Frontal view; left pediatric wrist radiograph; 3.7y F —
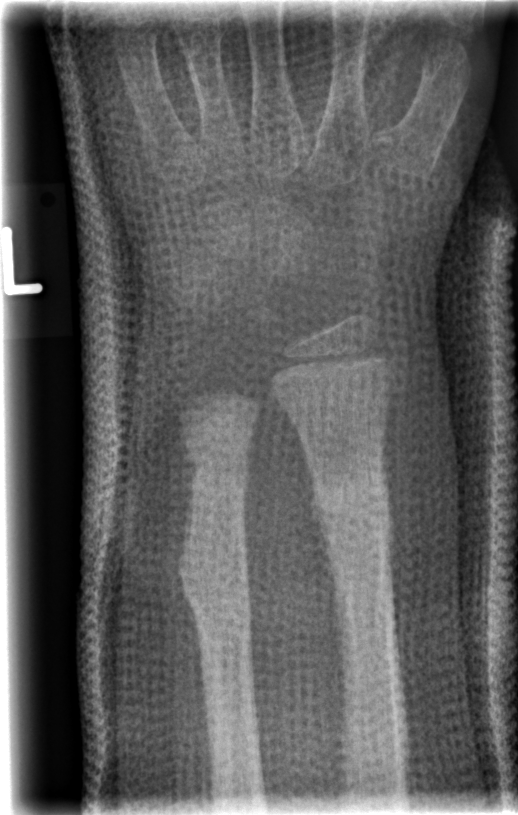 Q: Bone variants present?
A: Bone variant: bbox(173, 510, 253, 631)
Q: Locate any fractures.
A: Fractures — bbox(301, 451, 400, 557) bbox(179, 435, 257, 495)